L plain radiograph of the wrist | lateral view | 516 by 844 pixels:

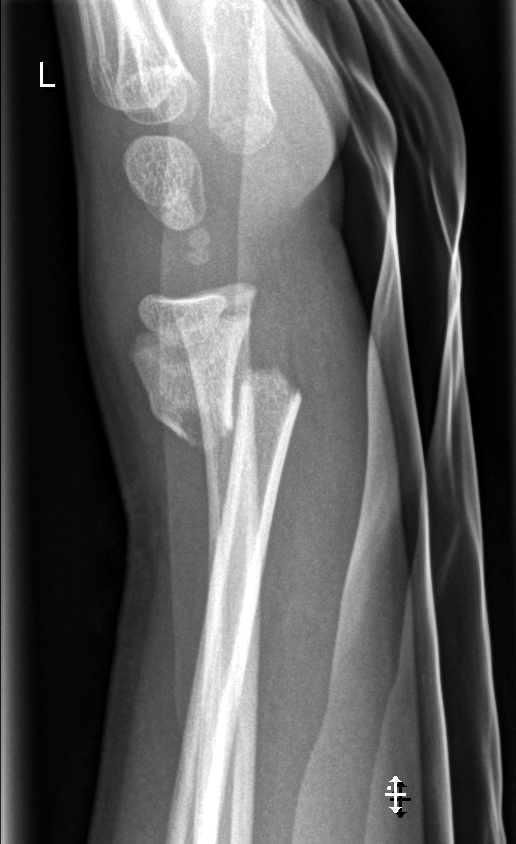

AO/OTA = 23r-M/3.1
Fx = [x1=145, y1=360, x2=303, y2=450]